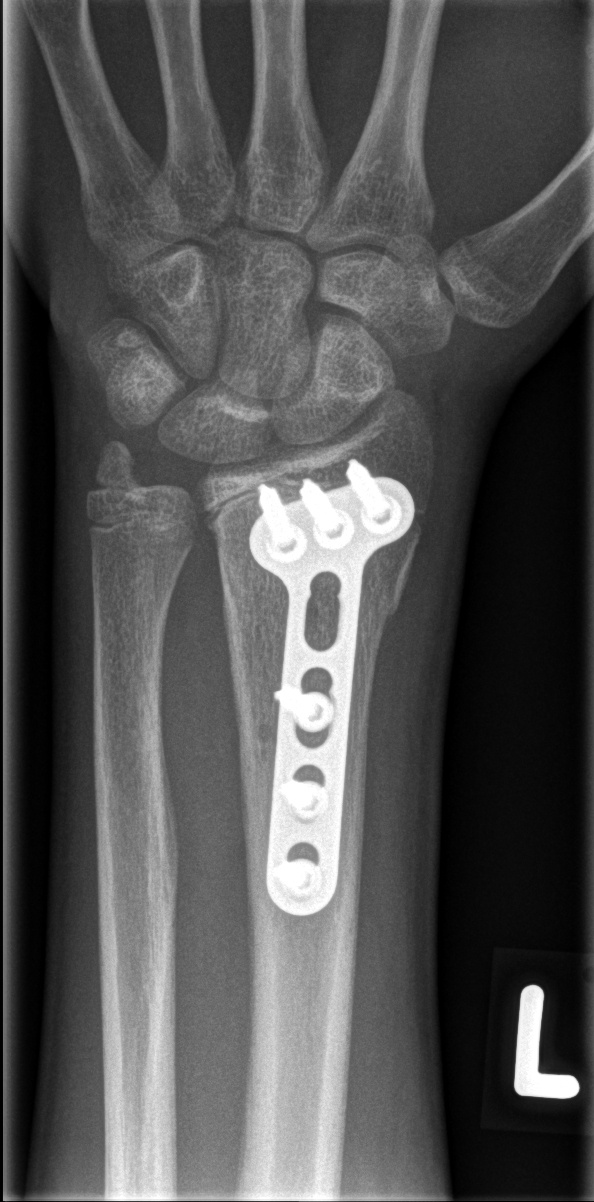 L plain radiograph of the wrist, PA view, follow-up study, 594x1202.
Findings: Reduced bone mineral density. Metallic hardware: (left=245, top=453, right=420, bottom=922). No fracture bounding box.